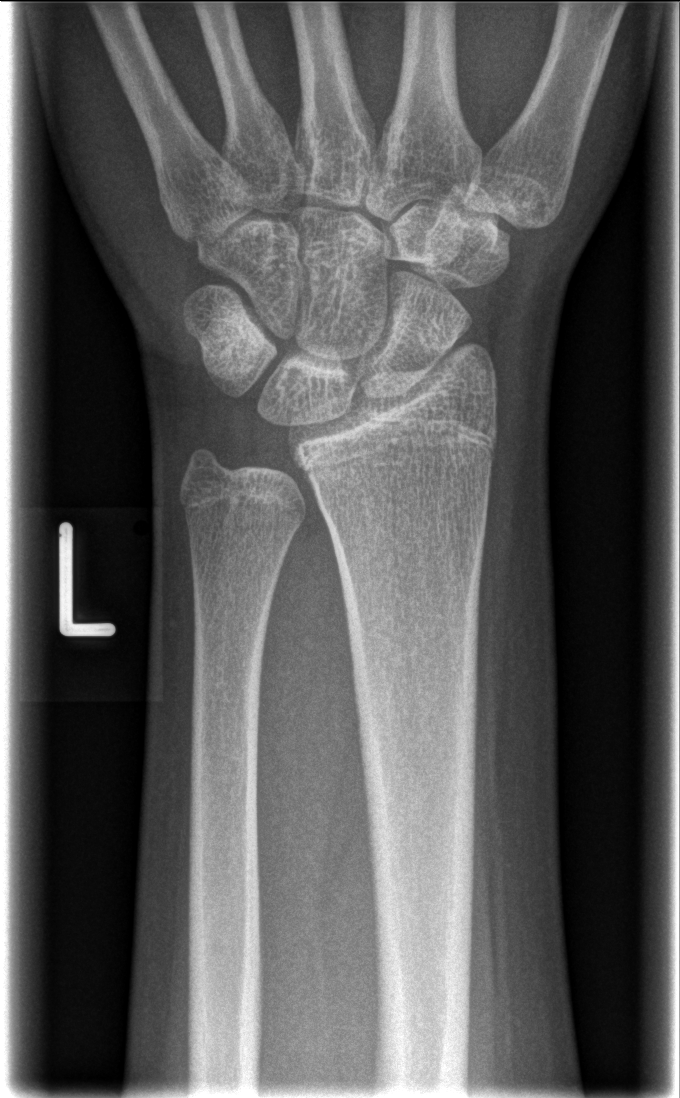 Lt wrist XR; frontal view; age 13.2 y, female; Siemens:
Q: Is there a fracture?
A: No fracture labeled